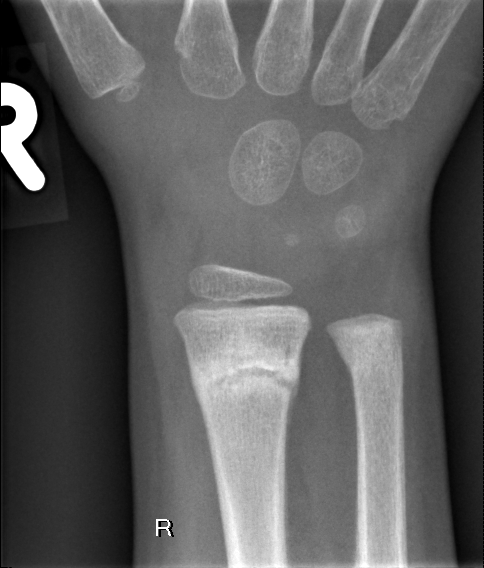 Rt wrist plain film | posteroanterior projection —
AO code: 23r-M/3.1; 23u-M/2.1
Bone fracture: 2 @ 183,336,305,408
  339,341,407,389